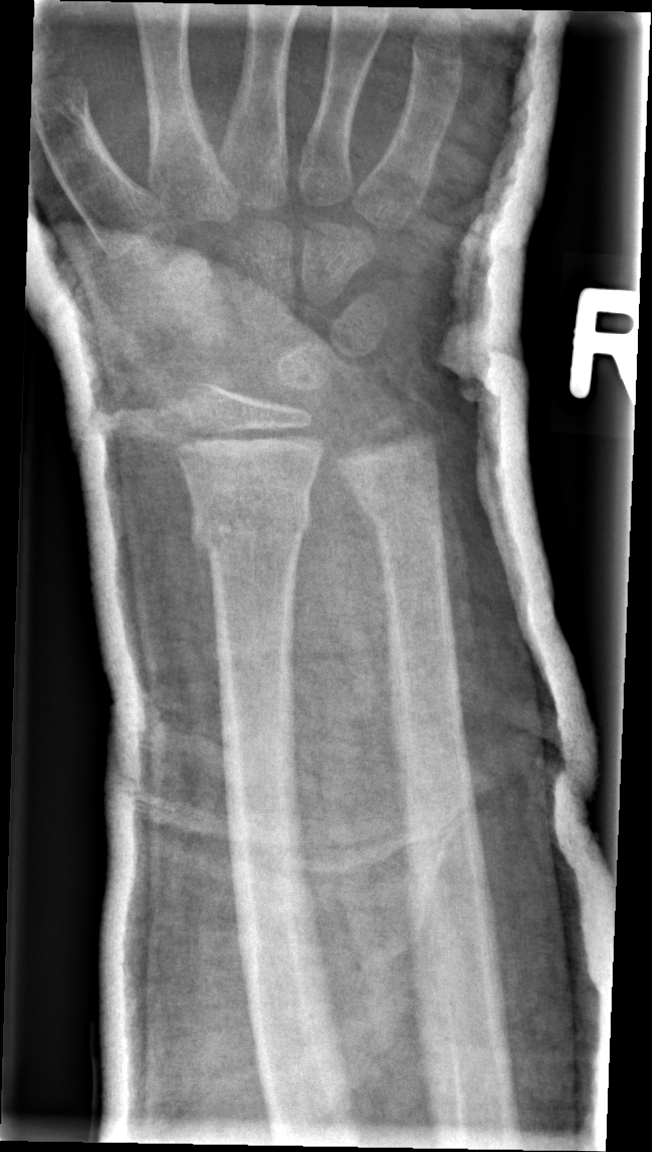
Right wrist plain radiograph of the wrist · posteroanterior · pediatric patient (male, age 6.8) · subsequent exam · imaged through cast —
Fx = <187,487>-<315,559>; <352,463>-<450,552>
AO/OTA = 23-M/2.1; 23u-E/7